Rt wrist radiograph · lateral projection · age 5.5 y, female · follow-up study · in cast · acquired on Siemens.

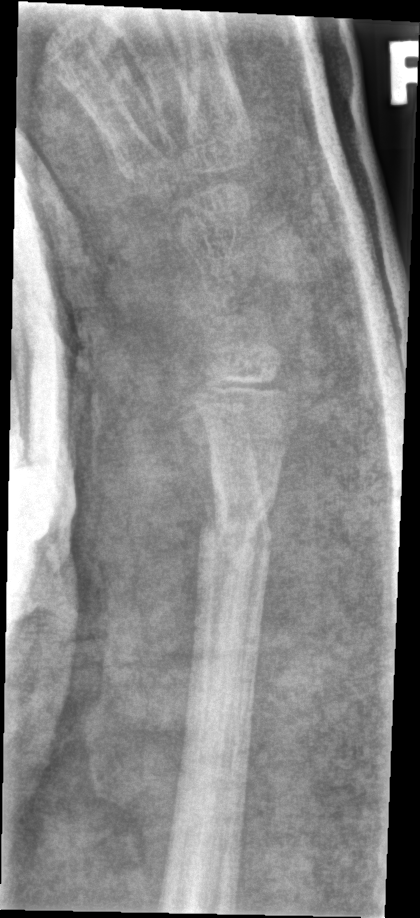
- Pixel coordinates, top-left origin, xyxy.
- Fracture — (197, 496, 275, 566).